Lateral projection; left wrist pediatric wrist radiograph; subsequent exam; cast in situ; acquired on Siemens; image 102.4 mm wide; 711 by 1084 pixels:

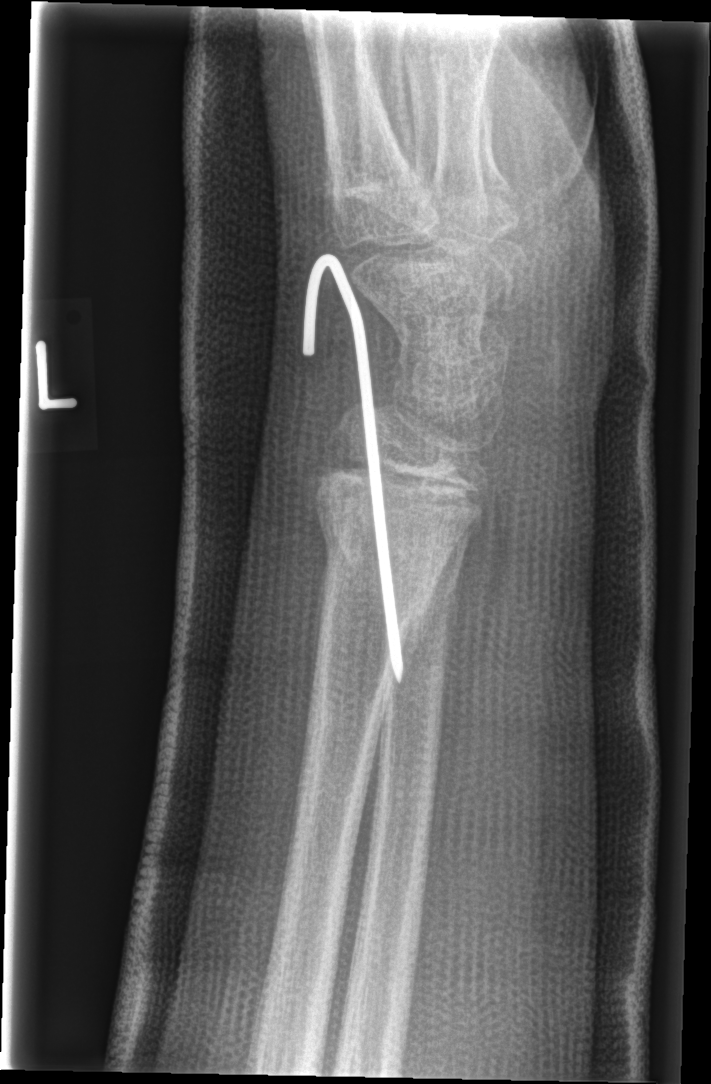
Boxes as x1,y1,x2,y2 (top-left / bottom-right, pixel units). Bone fracture: [303, 463, 473, 646]. AO/OTA classification: 23r-M/3.1; 23u-M/2.1. Hardware — [300, 251, 406, 685].